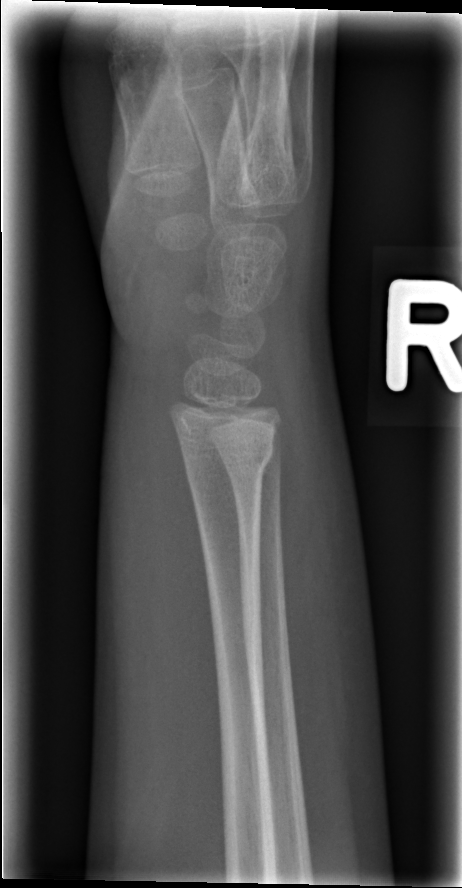

R pediatric wrist radiograph · lat · 4.8-year-old female · initial study · 462 x 888 px
- Bounding boxes in image-pixel xyxy.
- Bone fracture: [x1=177, y1=431, x2=277, y2=481].